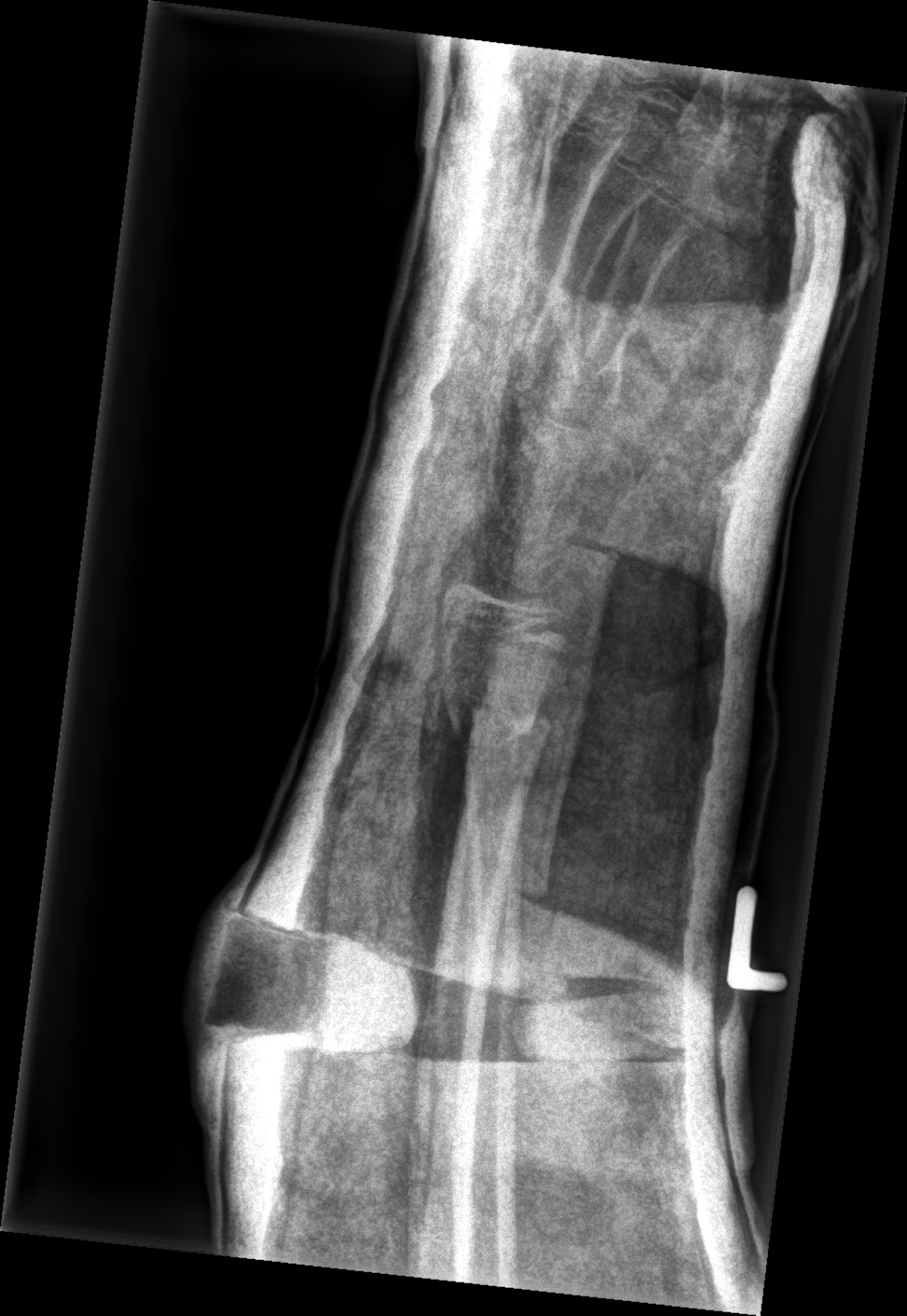
Lat · Lt wrist plain film
(pixel coordinates, top-left origin, xyxy)
bone fracture = (443, 685, 556, 749)